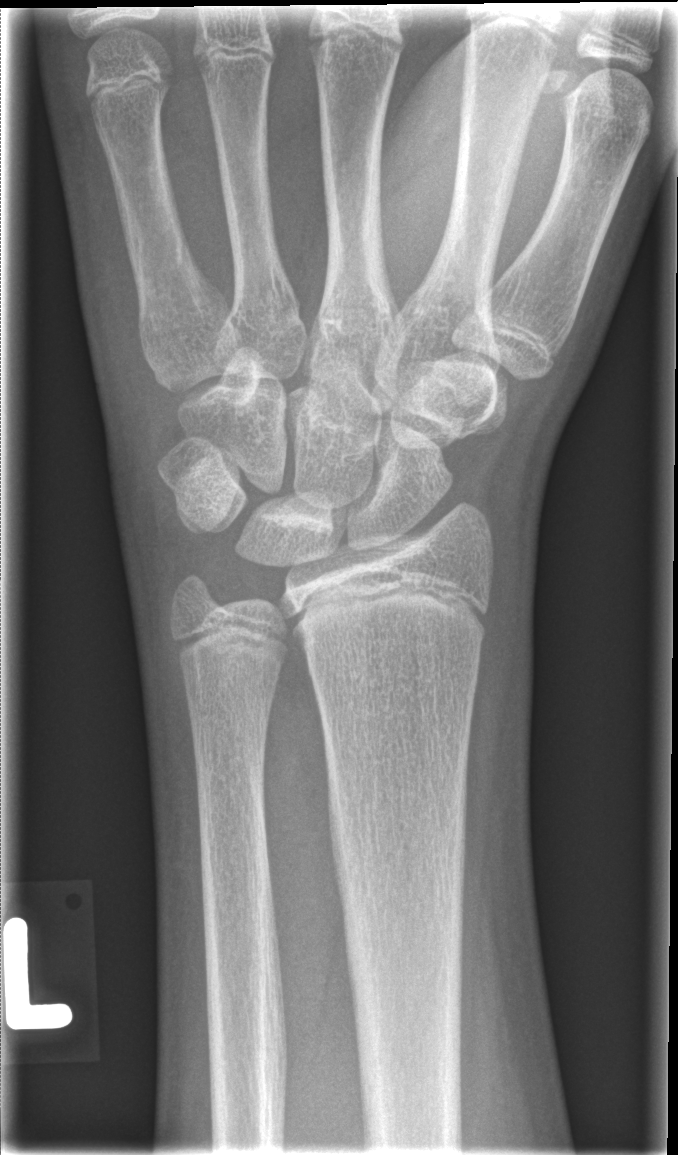

Frontal projection, left wrist pediatric wrist radiograph, index exam
  fracture: none labeled